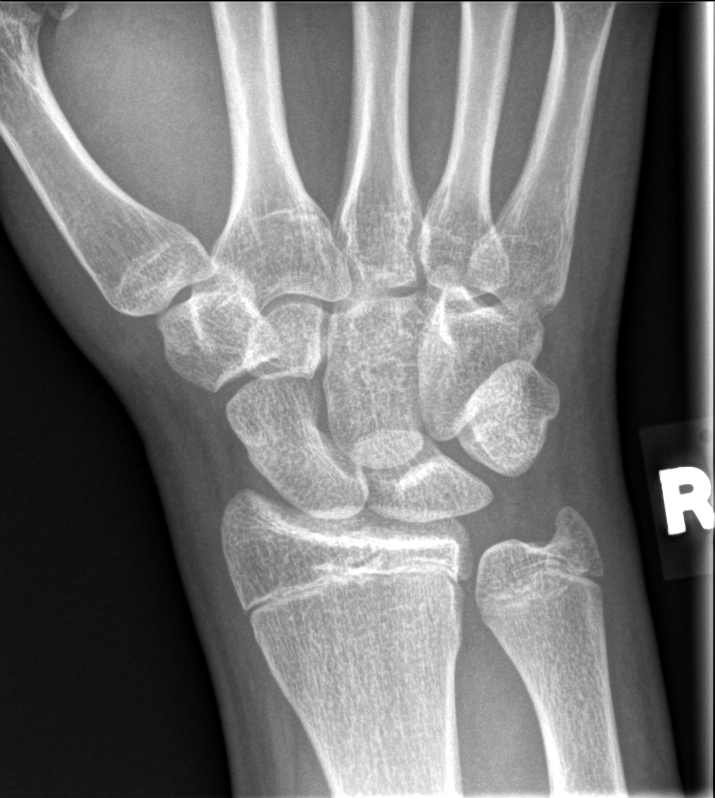
PA/AP, Rt wrist XR, image width 103.0 mm
fracture: none labeled